Frontal | Lt wrist plain film | 12.1-year-old female — 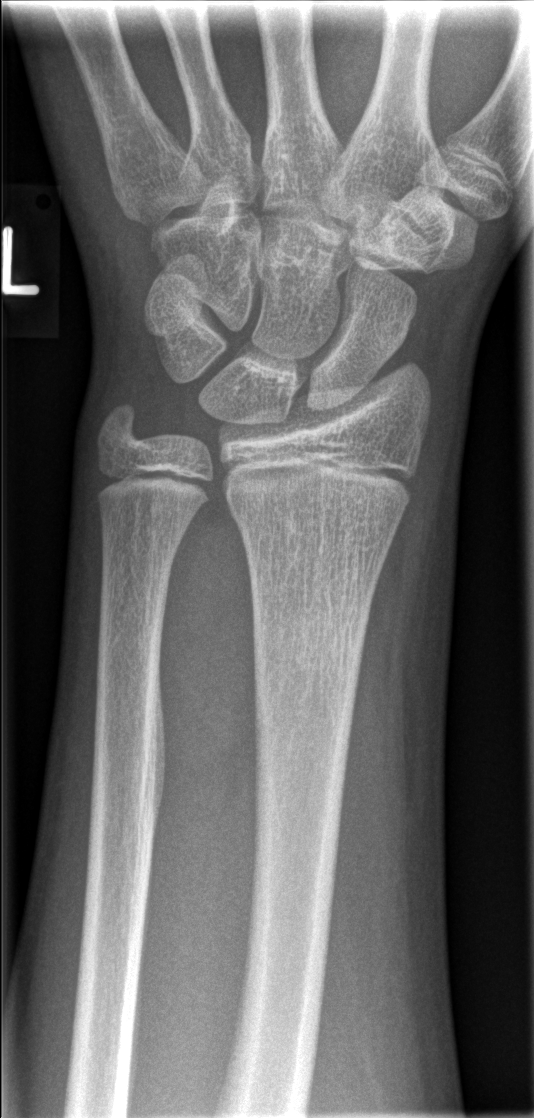 Fx present but not clearly seen in this view. AO/OTA classification: 23r-M/2.1.